Left wrist X-ray, lat, index exam. 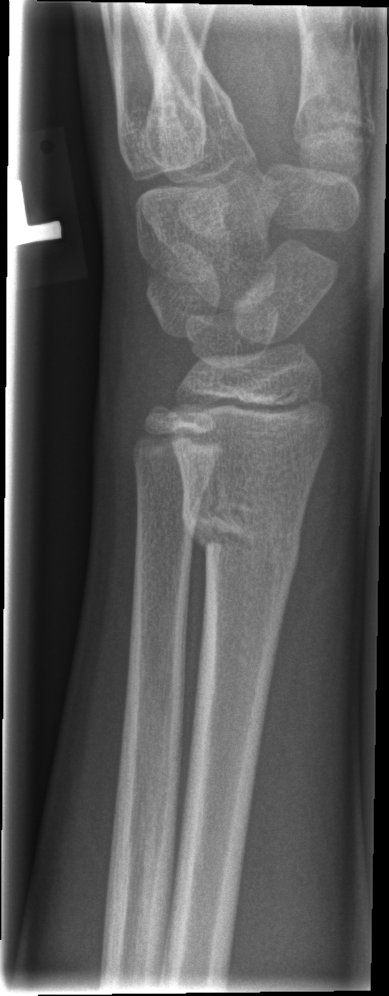

One bone fracture at bbox(183, 500, 302, 588).
Fracture classified AO/OTA 23r-M/3.1.